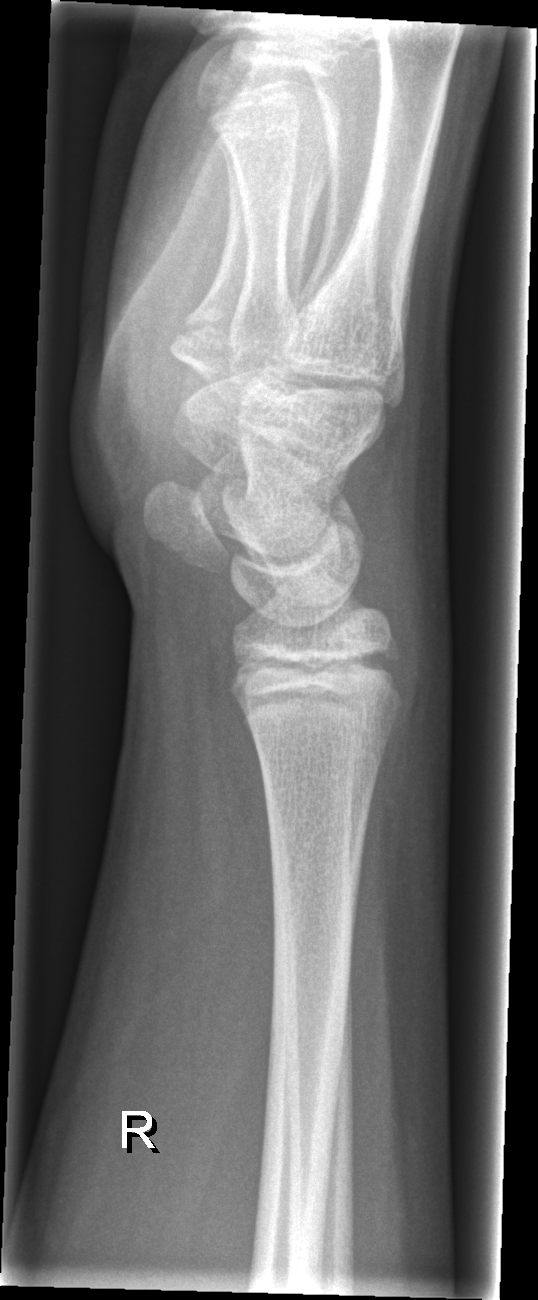

Lat · R wrist radiograph · 9.9-year-old girl
FINDINGS: No fracture bounding box.